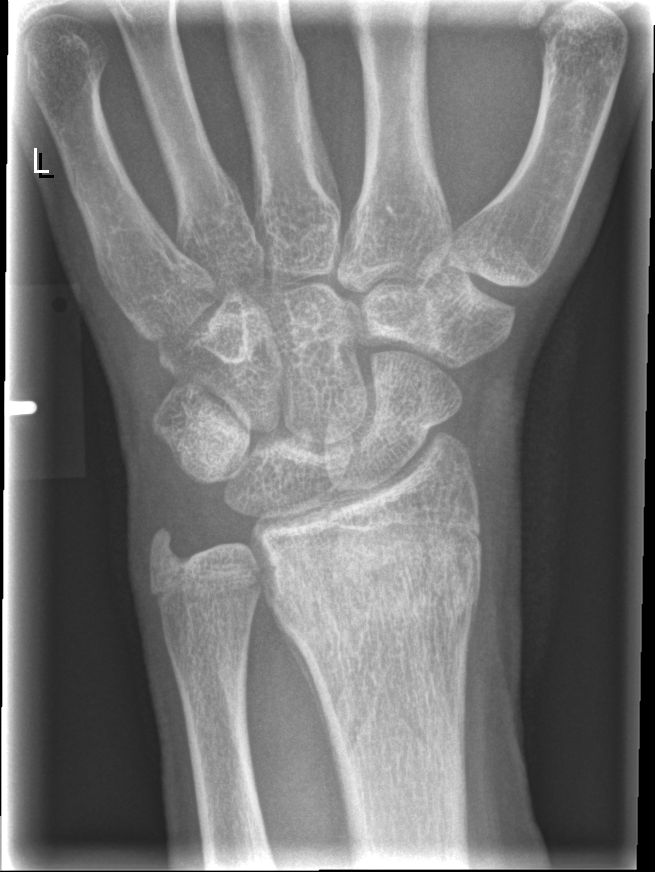 AP projection, left wrist plain film, follow-up study
(pixel coordinates, top-left origin, xyxy)
Q: Fracture present?
A: Bone fracture: 266,525,484,636
Q: Bone density?
A: Reduced bone mineral density
Q: Is there periosteal reaction?
A: Periosteal new bone — 273,606,344,791